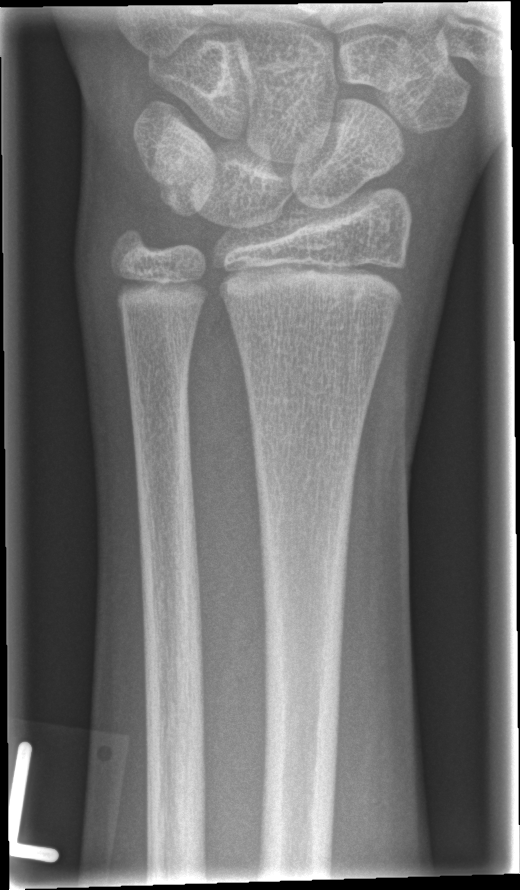

Posteroanterior; left wrist X-ray; presentation radiograph; detector: Siemens; image width 74.9 mm
• No fracture labeled.